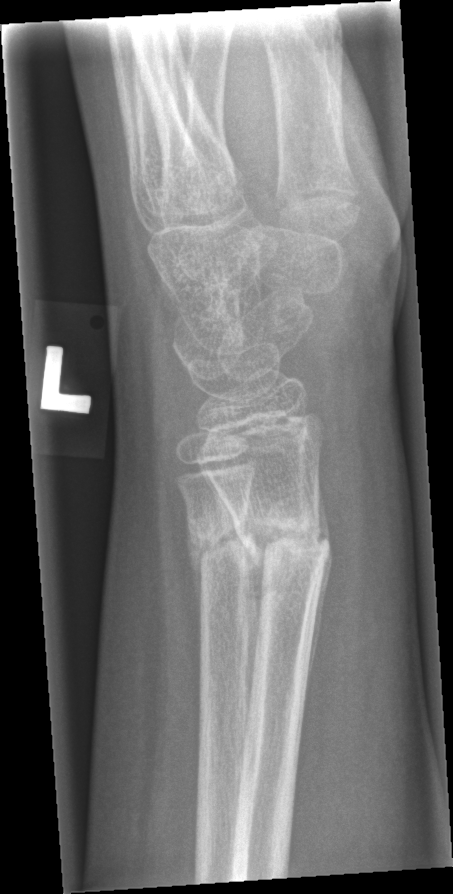
Lateral projection; left pediatric wrist radiograph —
{"_coords": "coordinates are [x1, y1, x2, y2] in image pixels", "fracture": "2 @ (left=226, top=505, right=336, bottom=589), (left=181, top=509, right=259, bottom=587)", "osteopenia": "present", "periostealreaction": "(left=200, top=457, right=265, bottom=817); (left=304, top=479, right=333, bottom=715); (left=186, top=512, right=202, bottom=640)", "ao": "23-M/3.1"}